Left wrist plain film | lat | pediatric patient (boy, age 9.4) | 59.3 mm image width | 412x736:
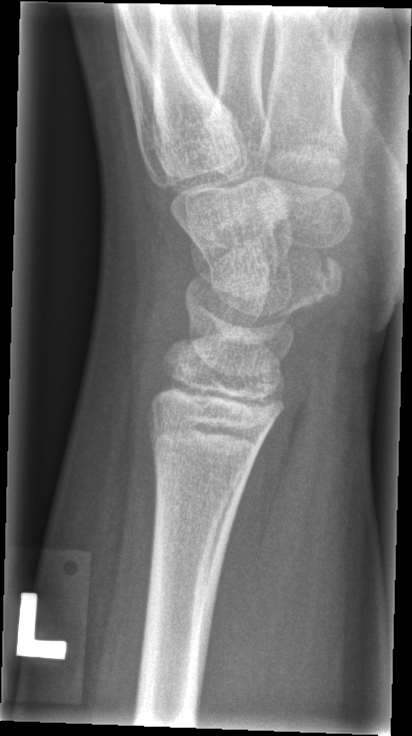 No fracture labeled.